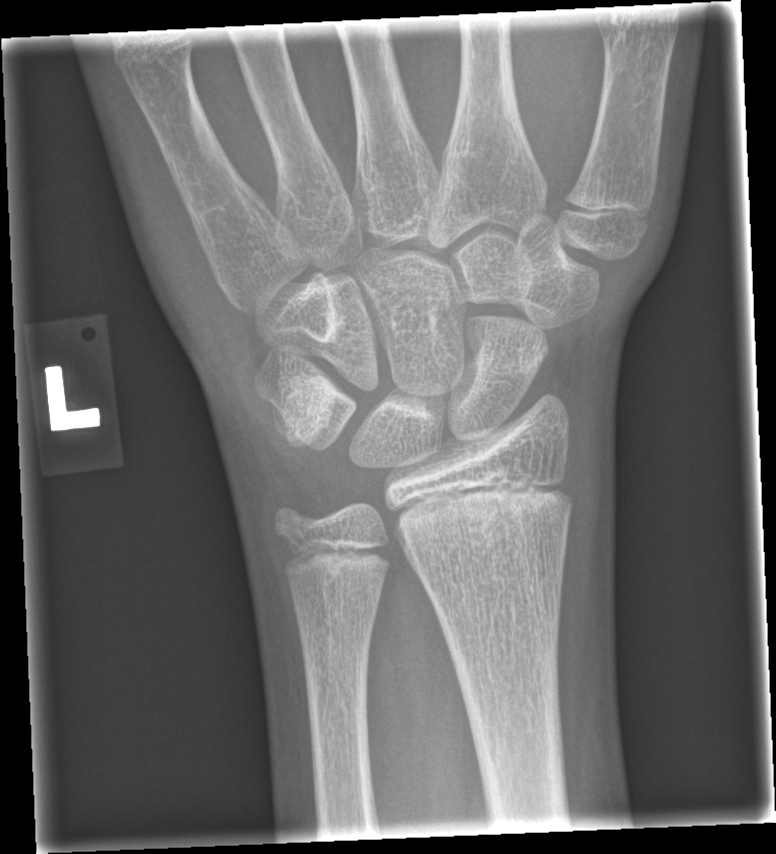

AP view | L wrist XR | age 14.2 y, boy | 776x854.
fracture: none labeled